Left wrist plain film | lat projection | subsequent exam
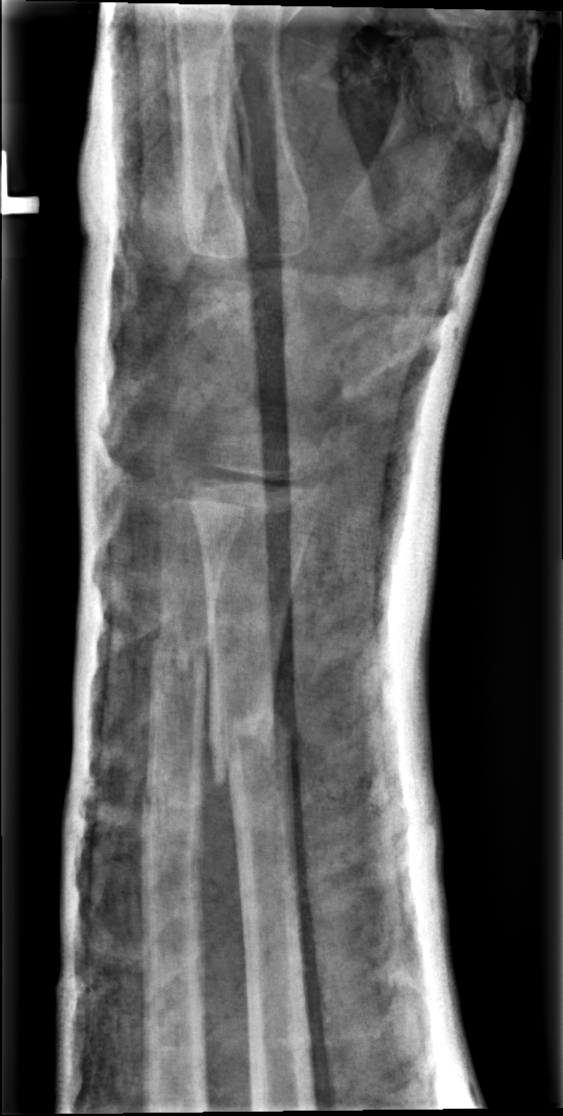 - Bone fracture: (207, 705, 293, 789); (142, 773, 205, 827).